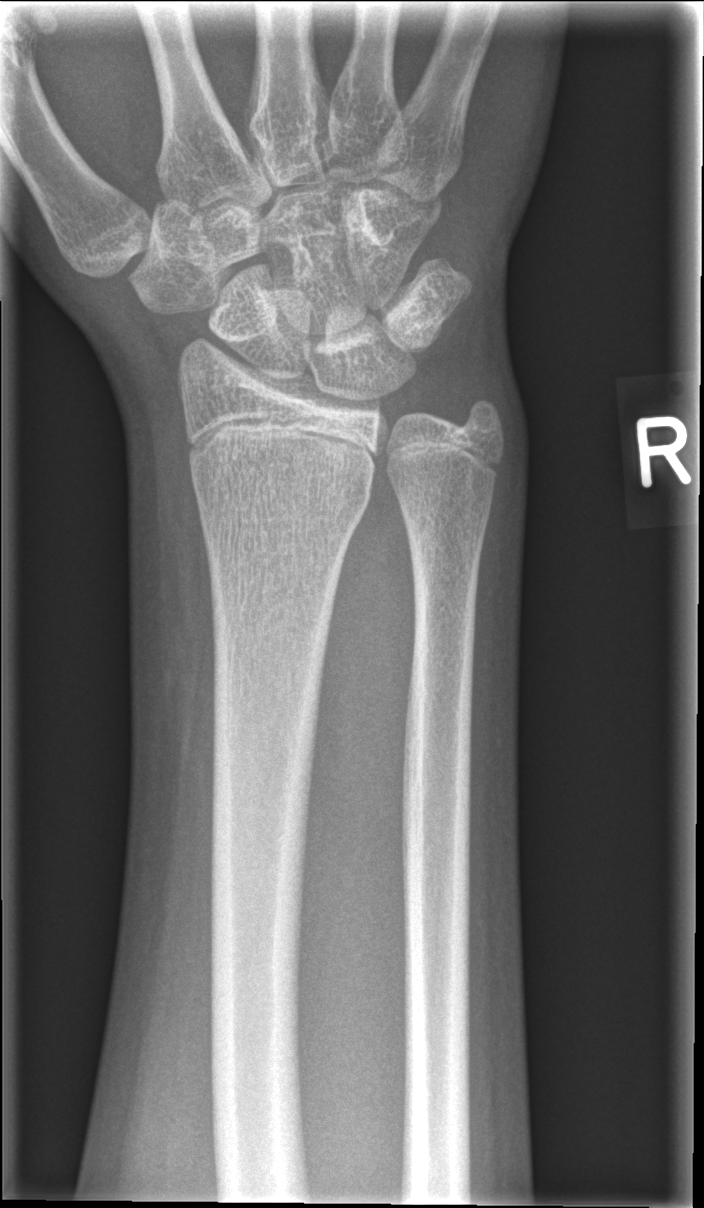

AP projection, Rt plain radiograph of the wrist, initial study, Siemens, 101.4 mm image width
Fracture: none labeled